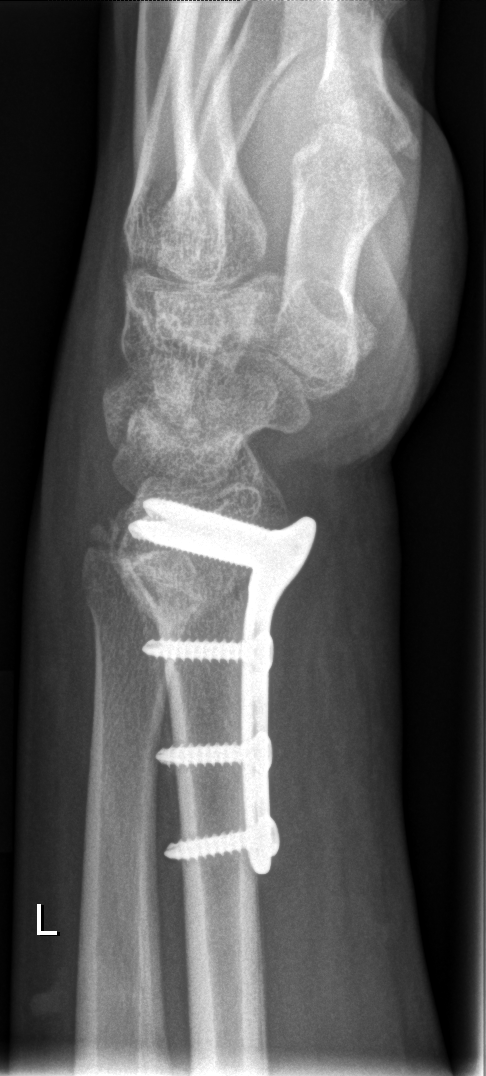
L wrist X-ray; lateral projection; follow-up; Siemens:
AO code = 23r-M/3.1; 23u-E/7
metallic implant = bbox(122, 493, 321, 879)
osteopenia = present
bone fracture = 1 @ bbox(113, 525, 279, 646)